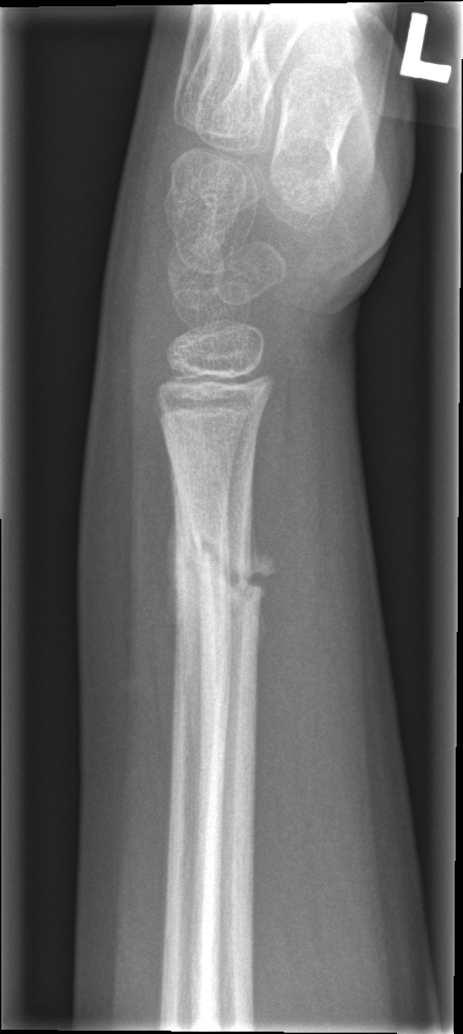
Left pediatric wrist radiograph | lateral | pediatric patient (male, age 8.1) | Siemens | image width 66.7 mm
{"osteopenia": "present", "fracture": "1 @ bbox(170, 525, 276, 604)", "periostealreaction": "2 @ bbox(163, 449, 206, 784) bbox(239, 483, 278, 670)", "ao": "23r-M/3.1; 23u-M/2.1"}